Lat | R wrist plain film. 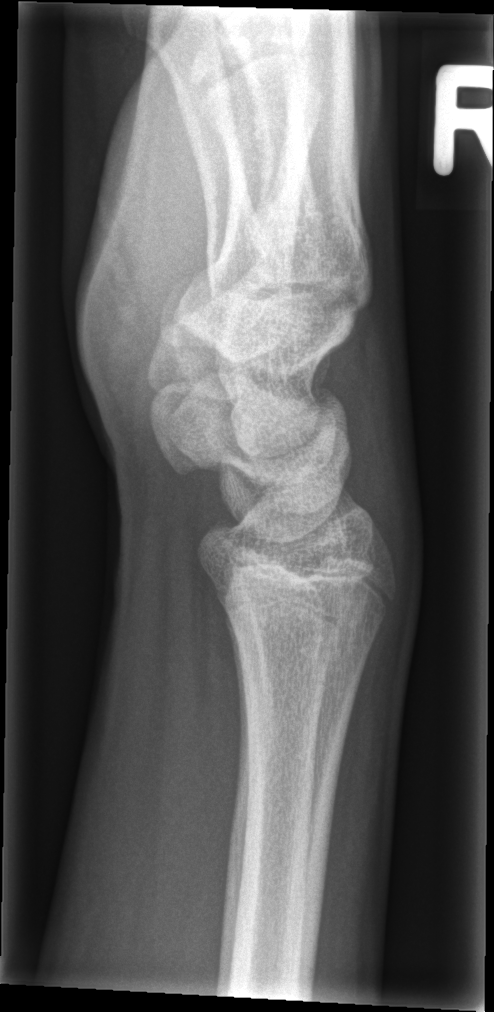 FINDINGS: No fracture annotation.